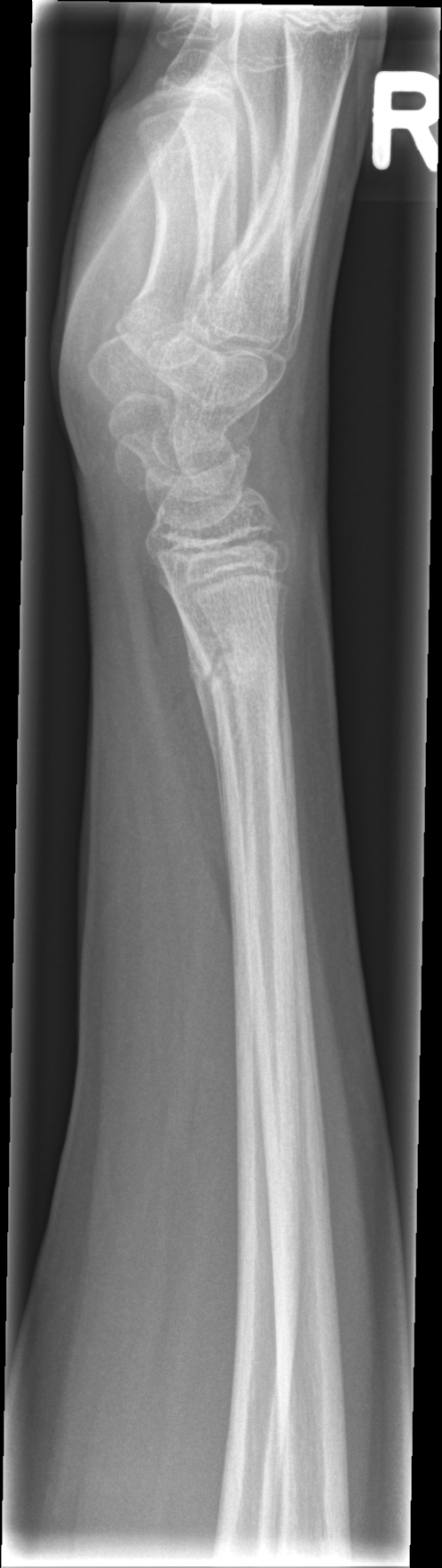
Lat view, R wrist XR, acquired on Siemens, 442x1568:
  periostealreaction: (180, 616, 229, 880)
  fracture: 1 @ (181, 615, 292, 711)
  osteopenia: present